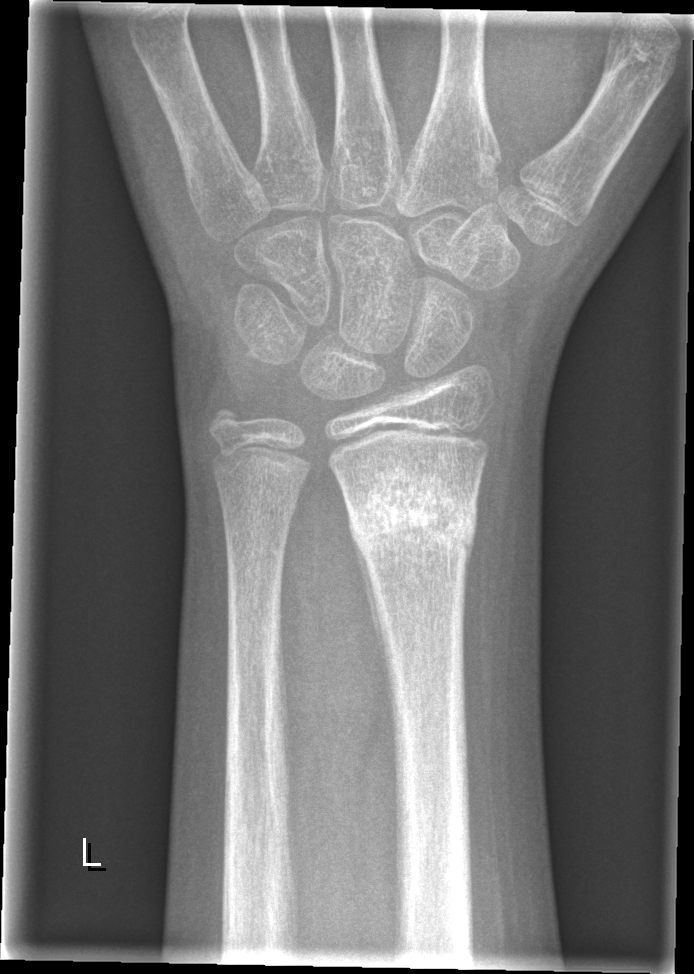 AP · L pediatric wrist radiograph
(boxes as x1,y1,x2,y2 (top-left / bottom-right, pixel units))
Q: Bone density?
A: Osteopenic
Q: Is there periosteal reaction?
A: Periosteal new bone: (349, 527, 395, 722)
Q: AO code?
A: AO/OTA classification: 23r-M/3.1; 23u-E/7
Q: Fracture present?
A: Bone fracture identified at (341, 461, 481, 569) (200, 394, 254, 446)